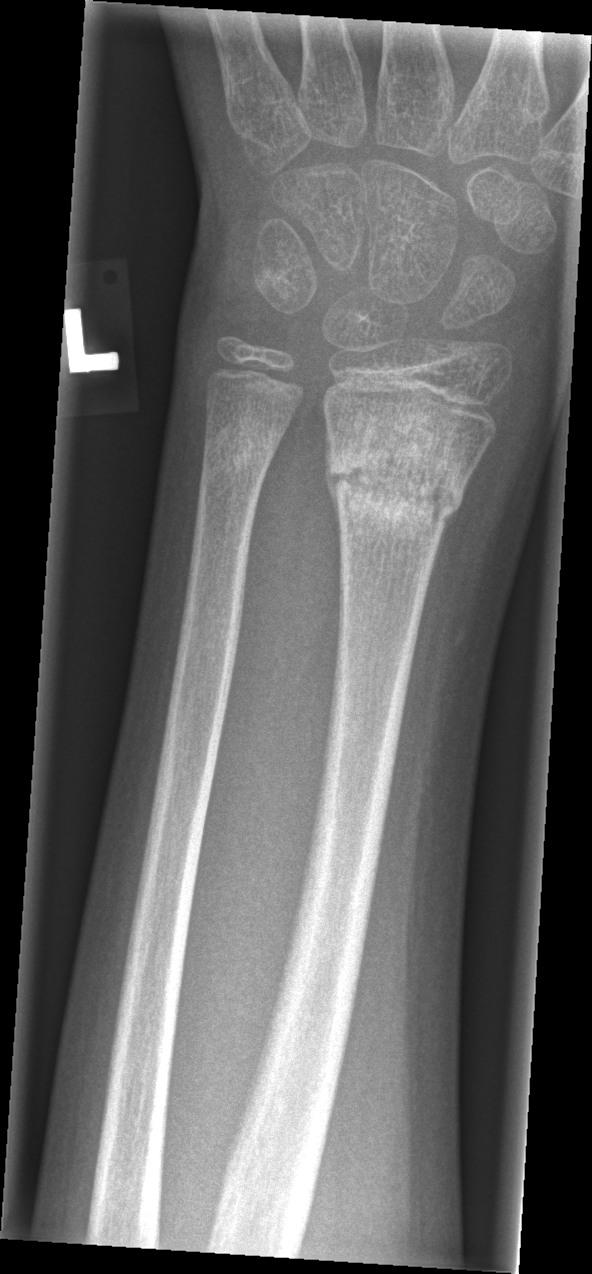 L wrist radiograph, PA/AP view —
(bounding boxes in image-pixel xyxy)
Fracture: [324, 423, 475, 529], [197, 428, 282, 490]
AO code: 23-M/3.1
Osteopenia: present